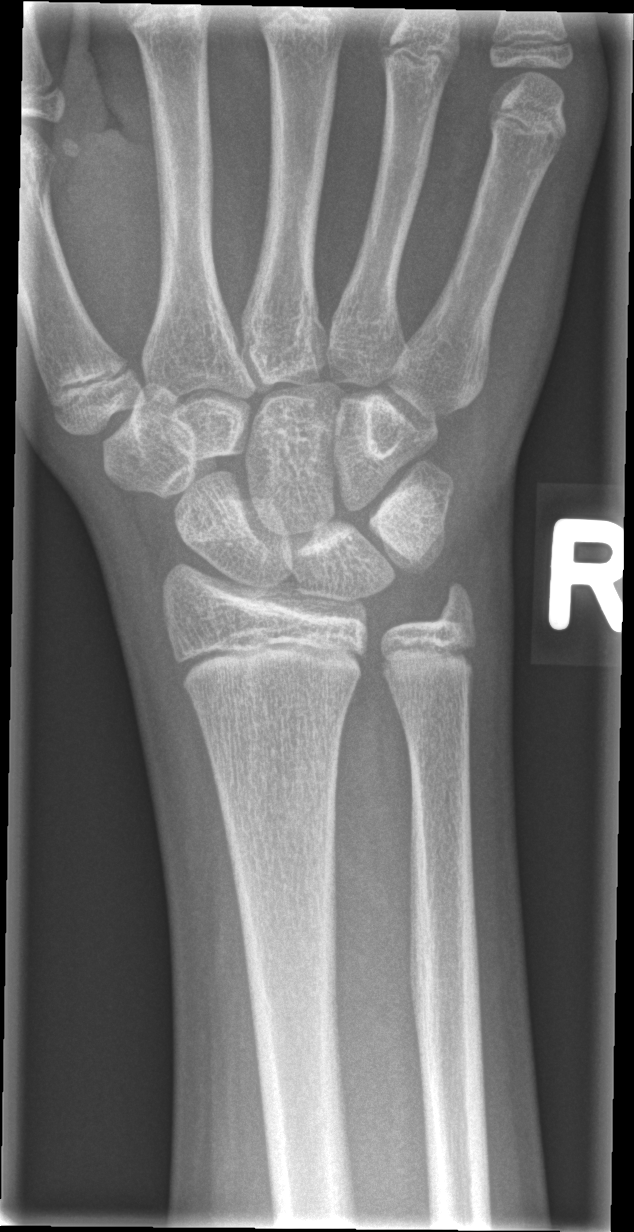

Rt wrist X-ray · posteroanterior projection —
Fx: none labeled